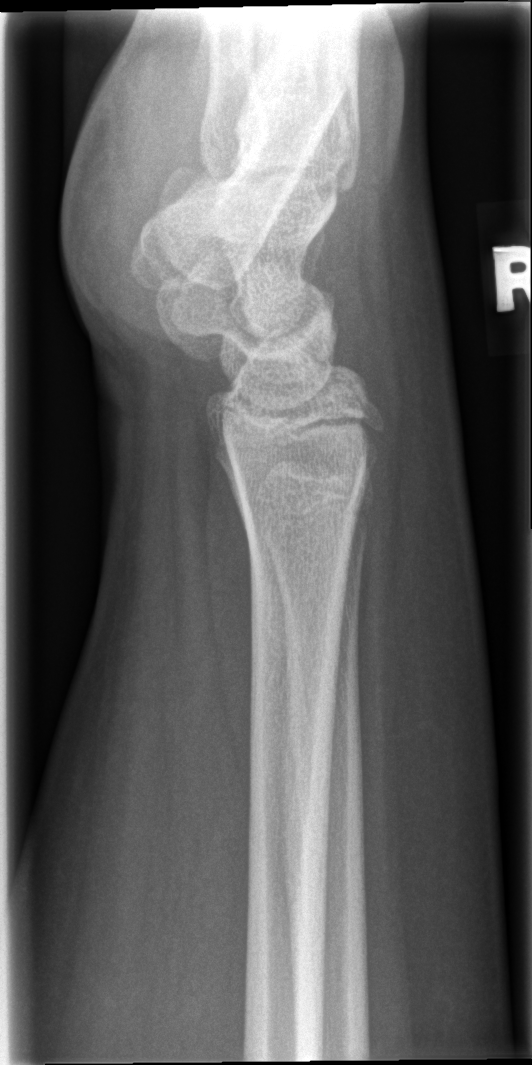

Right wrist radiograph, lat view, age 13.8 y, boy, image width 76.6 mm
fracture: none labeled